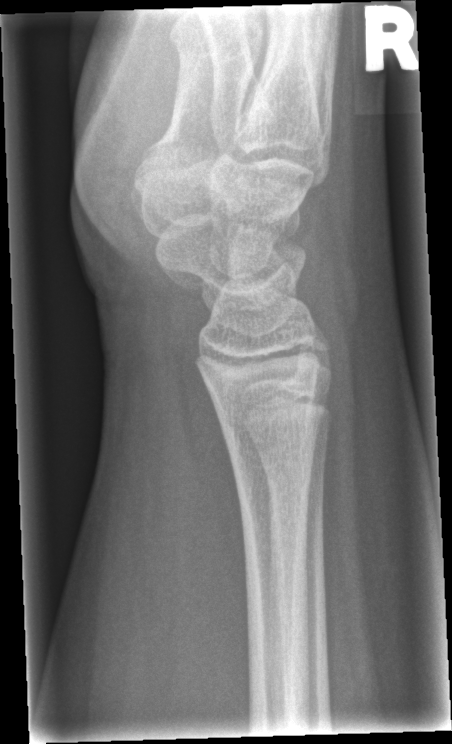

Right pediatric wrist radiograph, lat view, female, 10.6 yo, presentation radiograph, image size 452x744.
{
  "fracture": "none labeled"
}